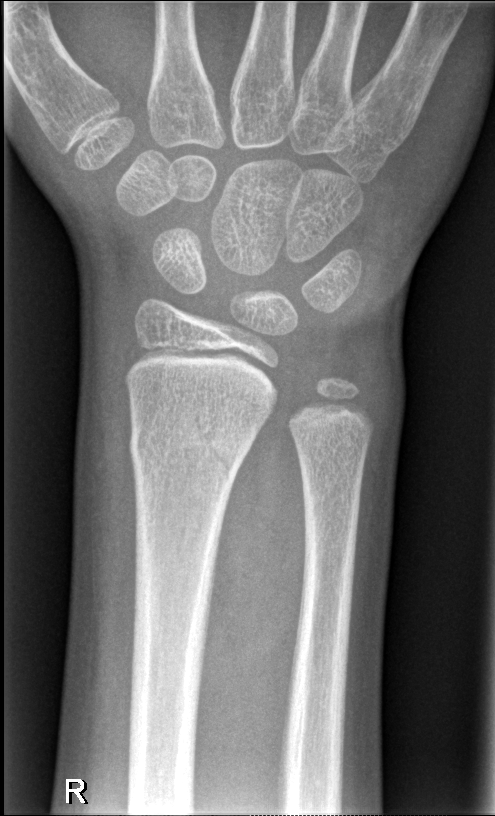

Right wrist plain film, PA/AP projection —
{
  "fracture": "1 @ (125, 422, 255, 482)"
}